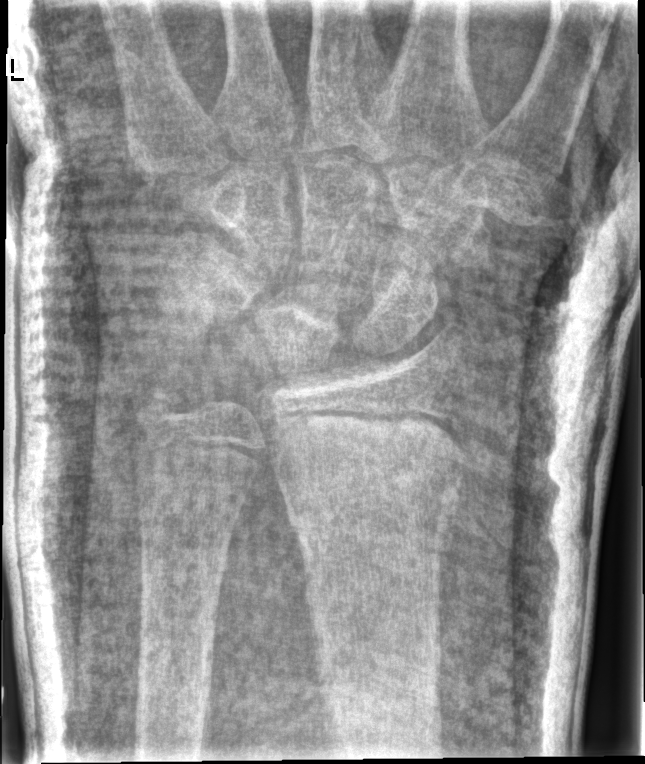

Left wrist X-ray, AP projection, age 10.9 y, girl, imaged through cast, Siemens, 645 by 764 pixels —
AO/OTA: 23r-M/3.1; 23u-E/7
Bone fracture: 1 @ [125, 374, 191, 433]